R wrist plain film · lat view · follow-up study · cast in situ · image size 487x952 —
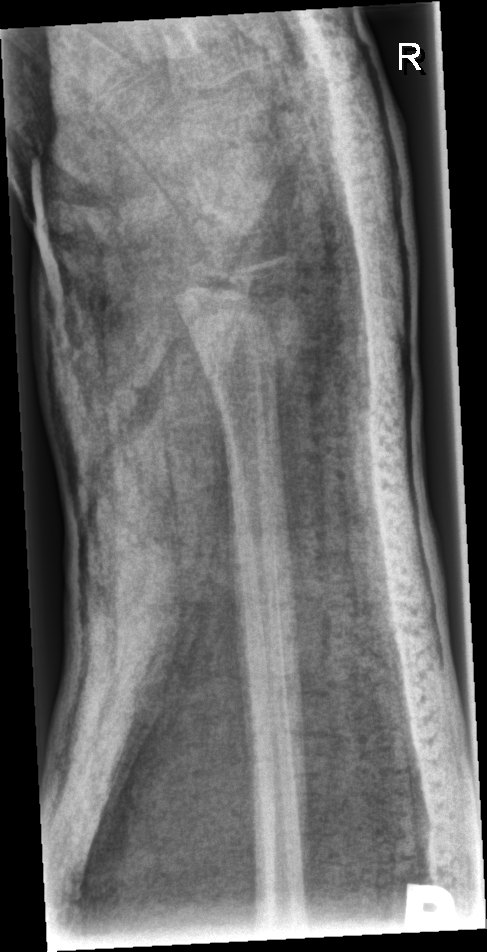
FINDINGS — (pixel coordinates, top-left origin, xyxy) Fracture classified AO/OTA 23r-E/2.1. Fracture: 167 275 307 386.